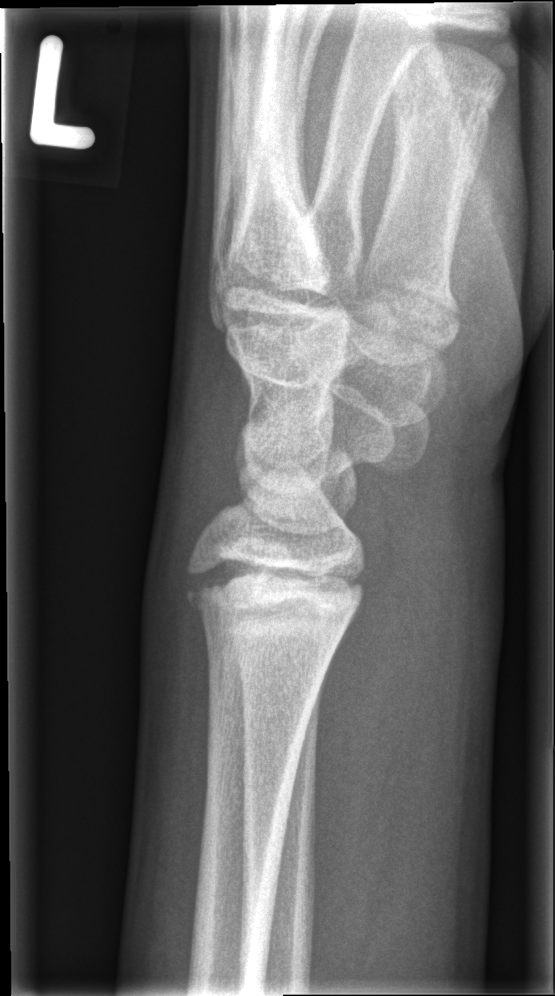 Lt wrist plain film · lat view · pediatric patient (male, age 15) · image size 555x996.
(bounding boxes in image-pixel xyxy)
Q: Is the pronator sign positive?
A: Positive pronator fat-pad sign — (310, 565, 411, 938)
Q: Any fracture seen?
A: Fracture — (179, 556, 371, 630)